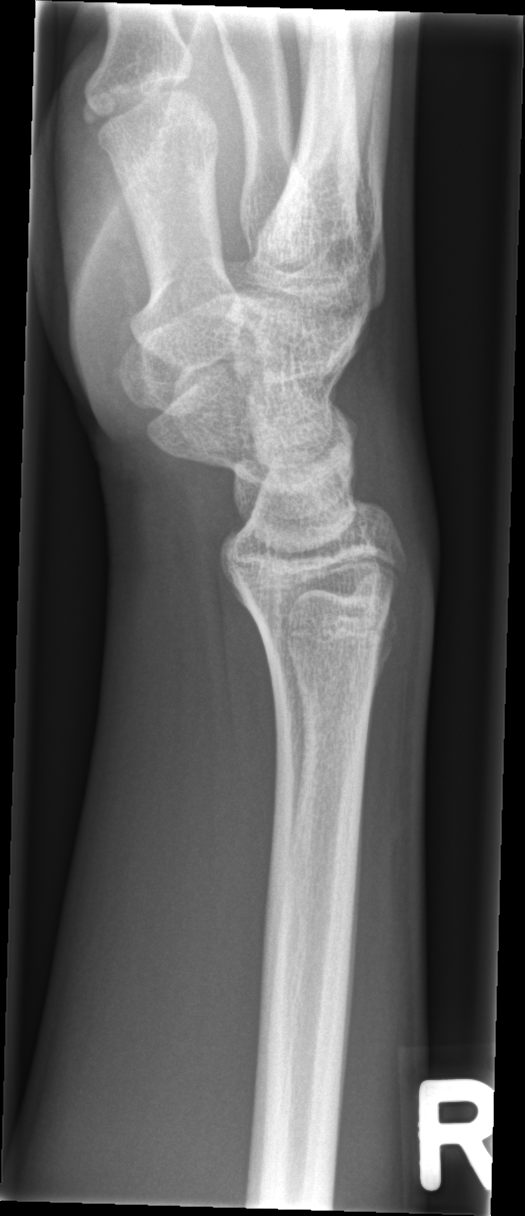

Right wrist XR · lat projection · 15.6-year-old male · initial study:
Fx: none labeled